PA/AP, left wrist radiograph. 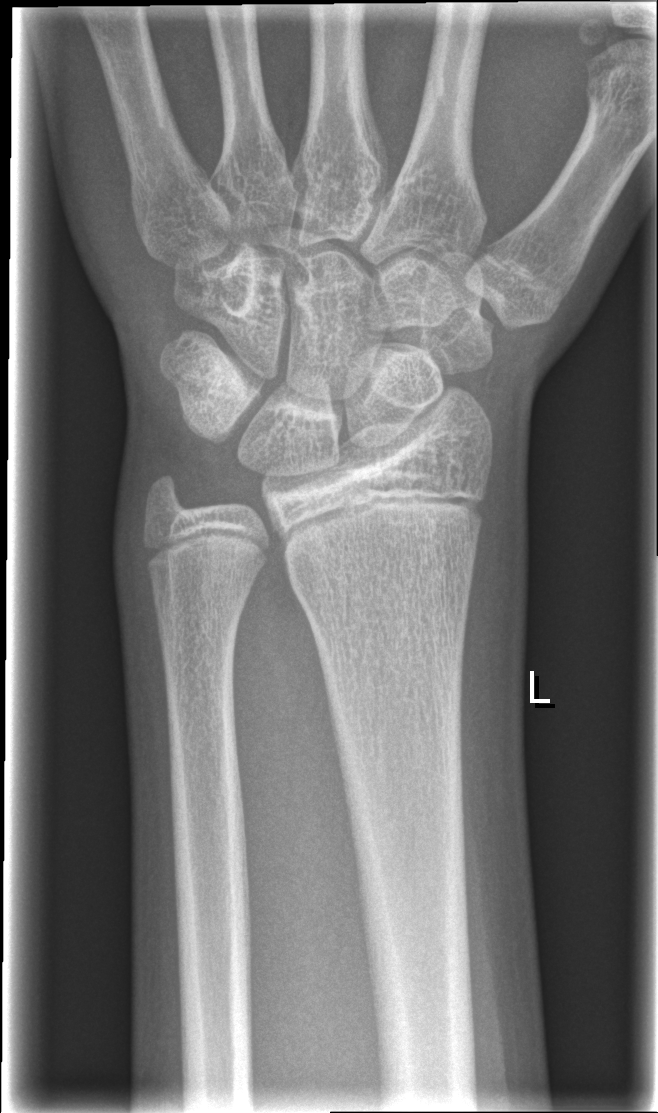

Fx = present but not clearly seen in this view